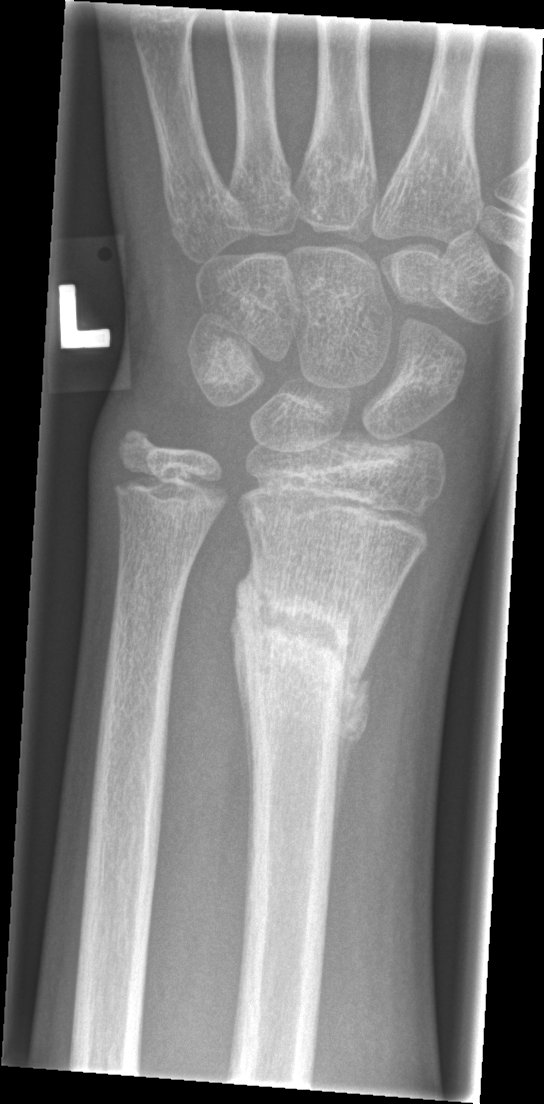

L wrist radiograph · posteroanterior projection · 10.8-year-old boy —
(pixel coordinates, top-left origin, xyxy)
Fracture: [x1=231, y1=573, x2=372, y2=733]
AO code: 23r-M/3.1
Periosteal thickening: [x1=327, y1=648, x2=374, y2=904], [x1=229, y1=602, x2=254, y2=803]